L wrist radiograph, lat projection, male, 5.6 yo.

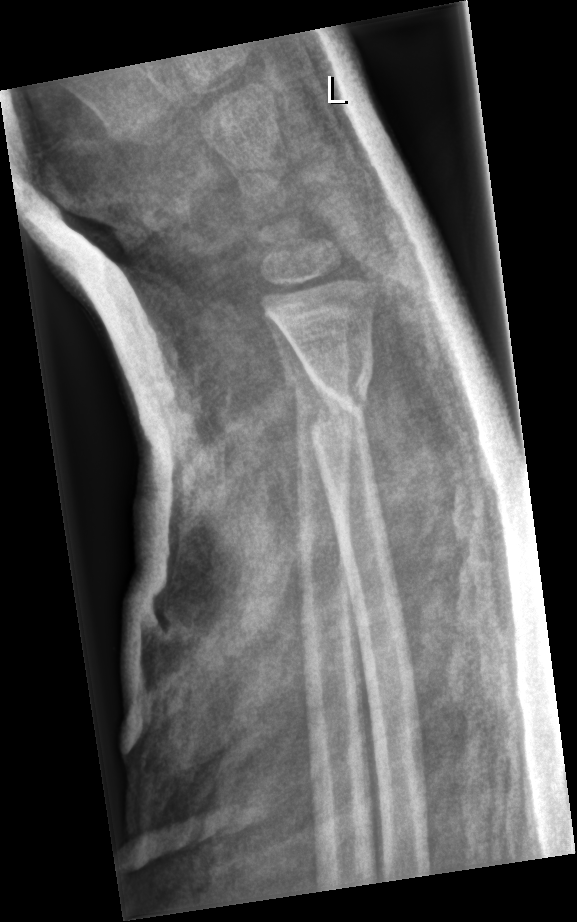

fracture: 2 @ [x1=301, y1=346, x2=378, y2=451]; [x1=277, y1=347, x2=356, y2=435]